PA view · R plain radiograph of the wrist · male, 12.7 yo:
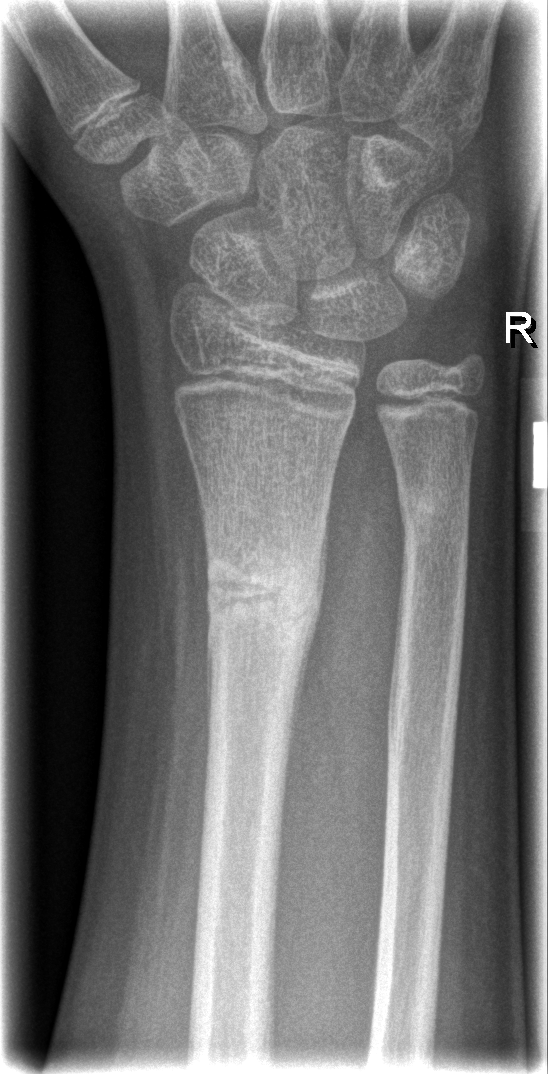 FINDINGS — (coordinates are [x1, y1, x2, y2] in image pixels) Osteopenia. Fracture identified at (left=203, top=547, right=328, bottom=641), (left=397, top=490, right=477, bottom=545). AO/OTA classification: 23-M/2.1. Periosteal reaction: (left=287, top=501, right=329, bottom=761).